Right wrist XR; posteroanterior view; Siemens; image size 677x852

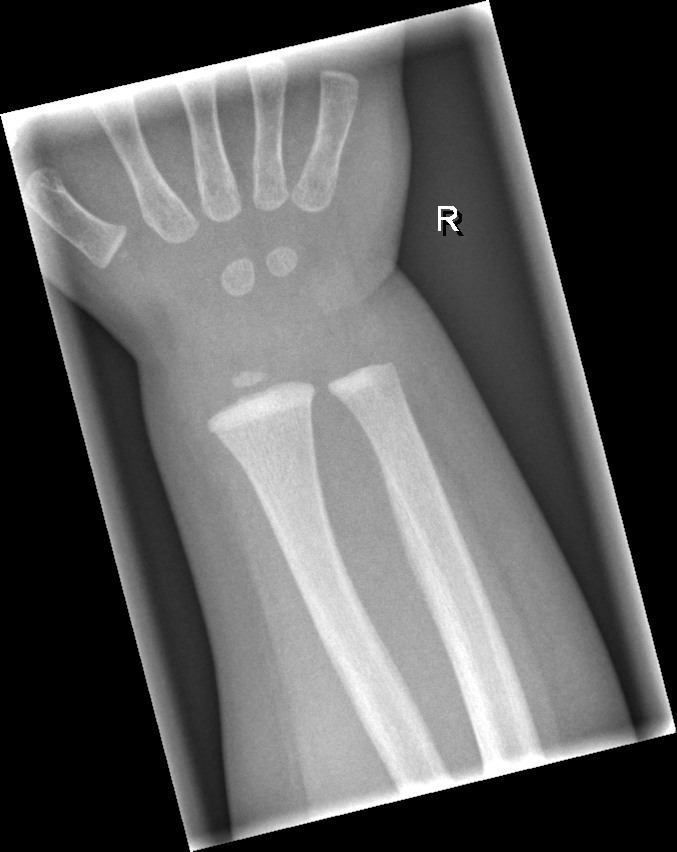

Findings: No fracture labeled.